Posteroanterior, L wrist XR, male, 12.1 yo.
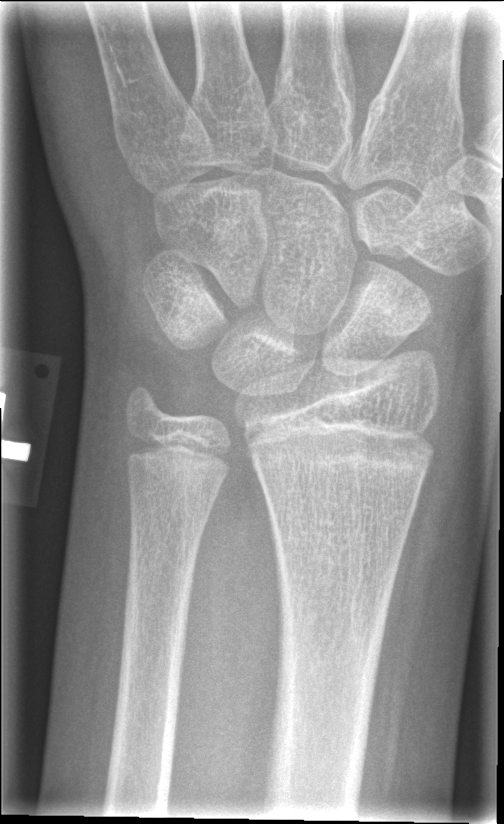
FINDINGS: Fx: none.